Left wrist XR; lat; detector: Siemens; image 58.9 mm wide; 409x1314 — 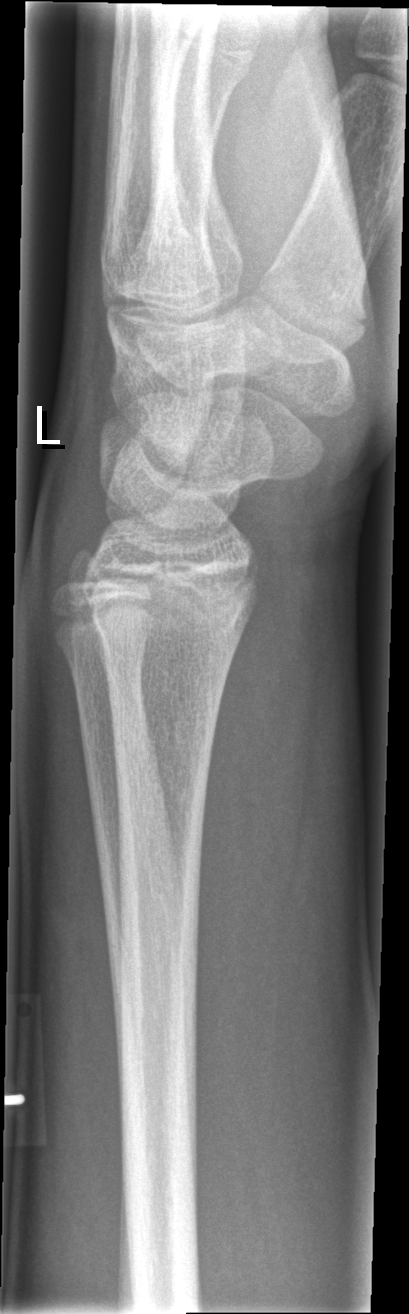

Findings: No fracture annotation.